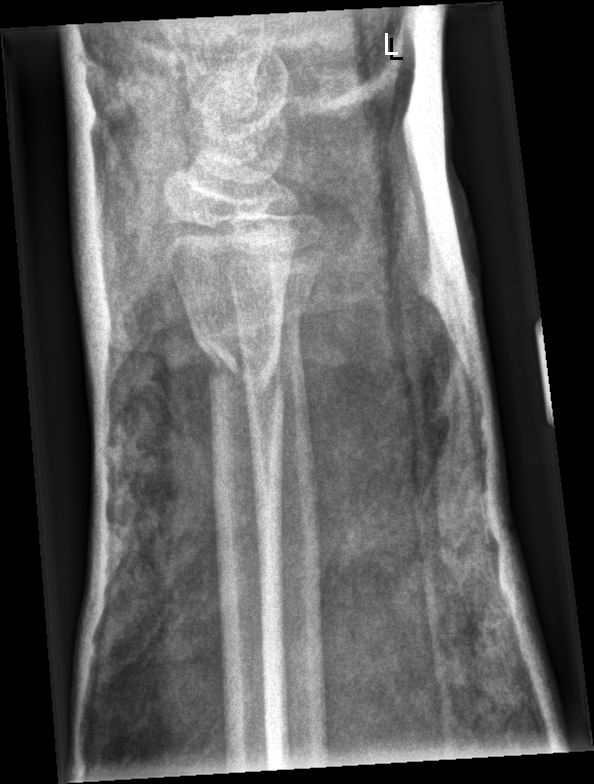

Lateral view | left wrist plain radiograph of the wrist | 9.8-year-old female | cast in situ | image width 85.5 mm —
• Pixel coordinates, top-left origin, xyxy.
• Bone fracture — (190, 313, 287, 405).